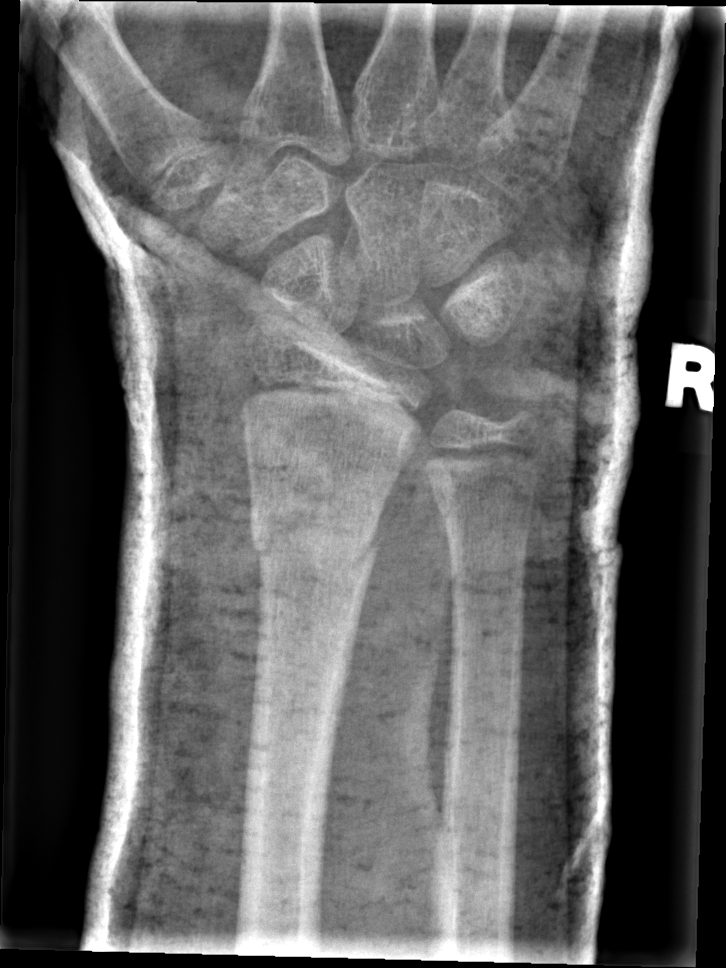
Right wrist X-ray, AP, follow-up:
Bone fracture: 247 515 384 599 | 429 473 545 534
AO classification: 23r-M/3.1; 23u-M/2.1